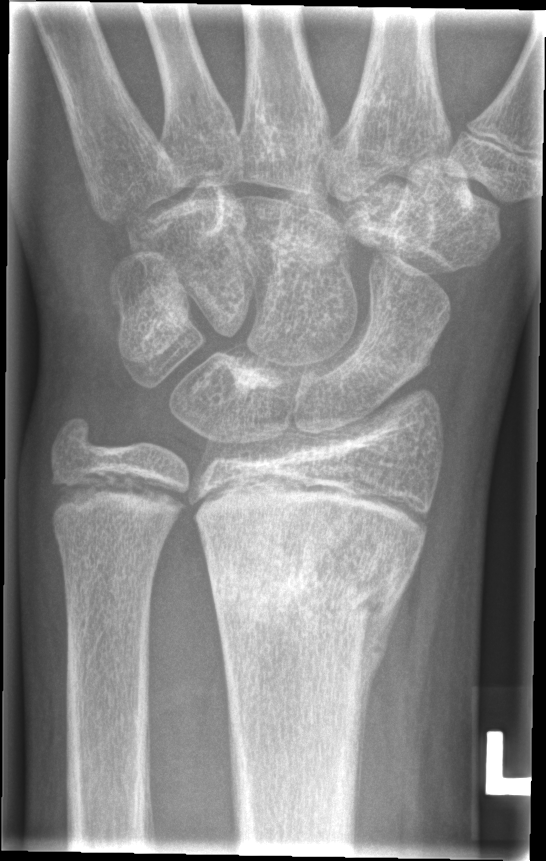

PA | Lt wrist plain film | 14.3y M | detector: Siemens:
FINDINGS: (coordinates are [x1, y1, x2, y2] in image pixels) Osteopenia. AO code 23r-M/3.1; 23u-E/2.1. Fractures — [203, 520, 410, 638], [51, 472, 180, 515]. Periosteal thickening: [352, 580, 409, 825].